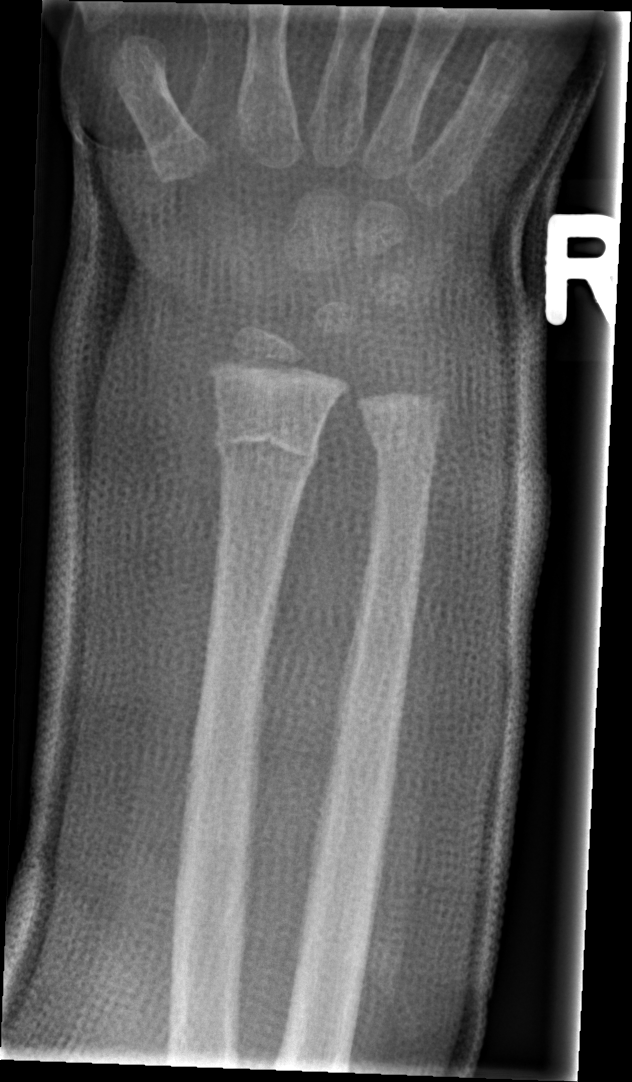
R plain radiograph of the wrist | frontal | 2.3y M | in cast | Siemens —
- Bounding boxes in image-pixel xyxy.
- Two Fx at [212, 419, 323, 478], [362, 415, 444, 482].
- AO code 23-M/3.1.